Right wrist XR, PA, image size 496x880:

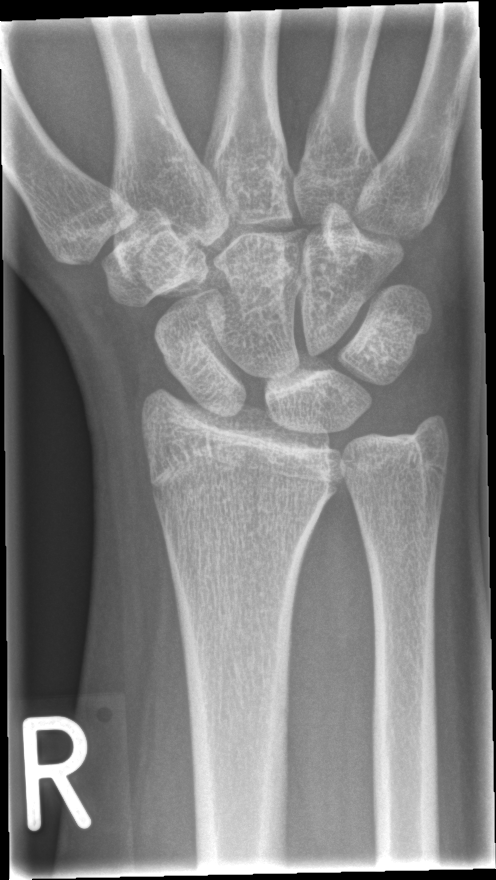

No fracture bounding box.